Left wrist X-ray · lat · cast present —

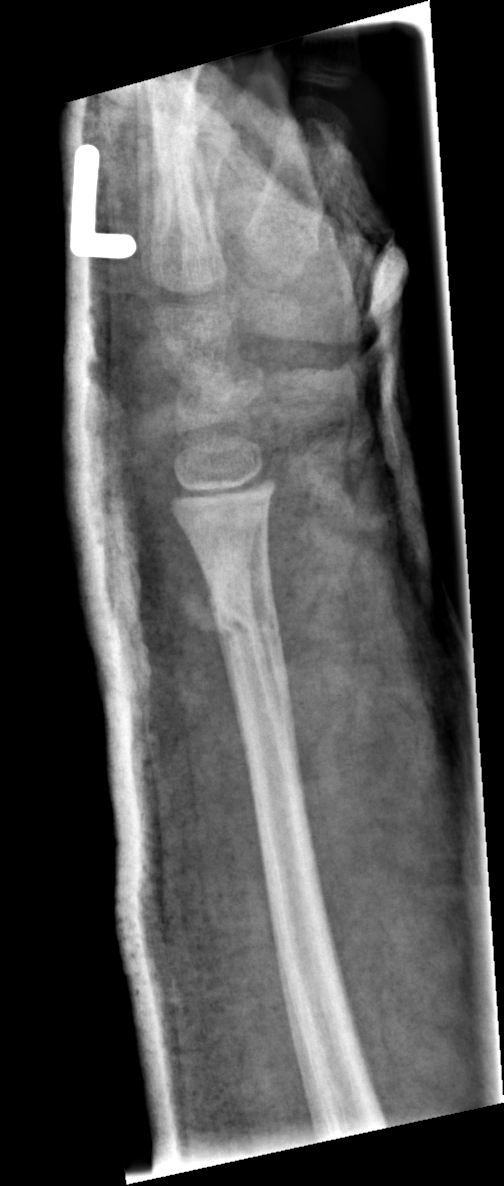
FINDINGS: Fx: [x1=207, y1=596, x2=287, y2=654].